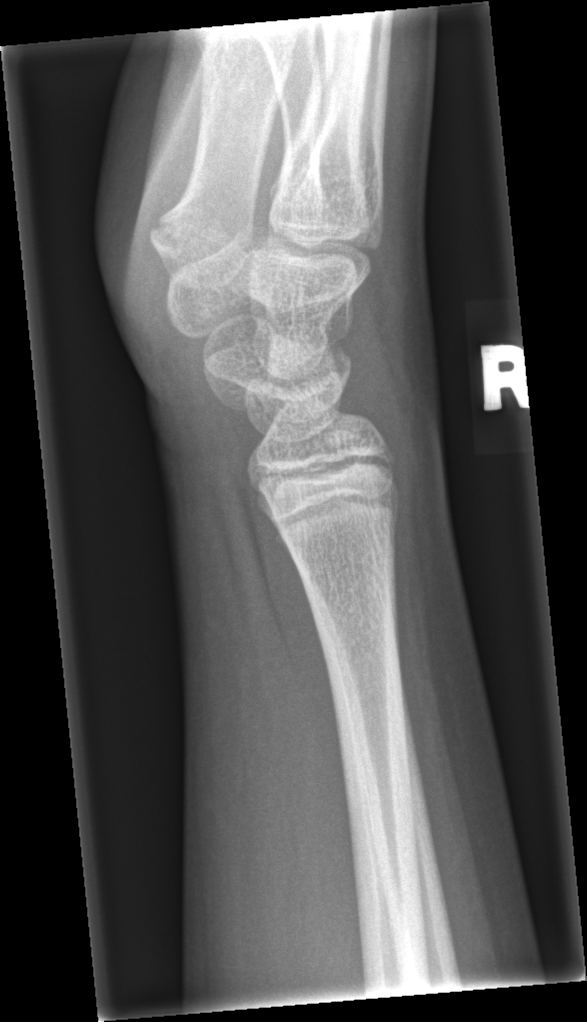

Lat projection; right wrist radiograph; 12.8y F; image size 587x1022 —
- No Fx annotated.